Lat view; left wrist X-ray; follow-up study — 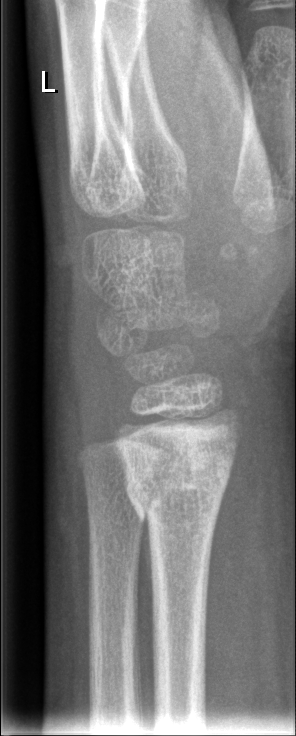 FINDINGS: Fracture — (left=118, top=449, right=238, bottom=548). Osteopenic.